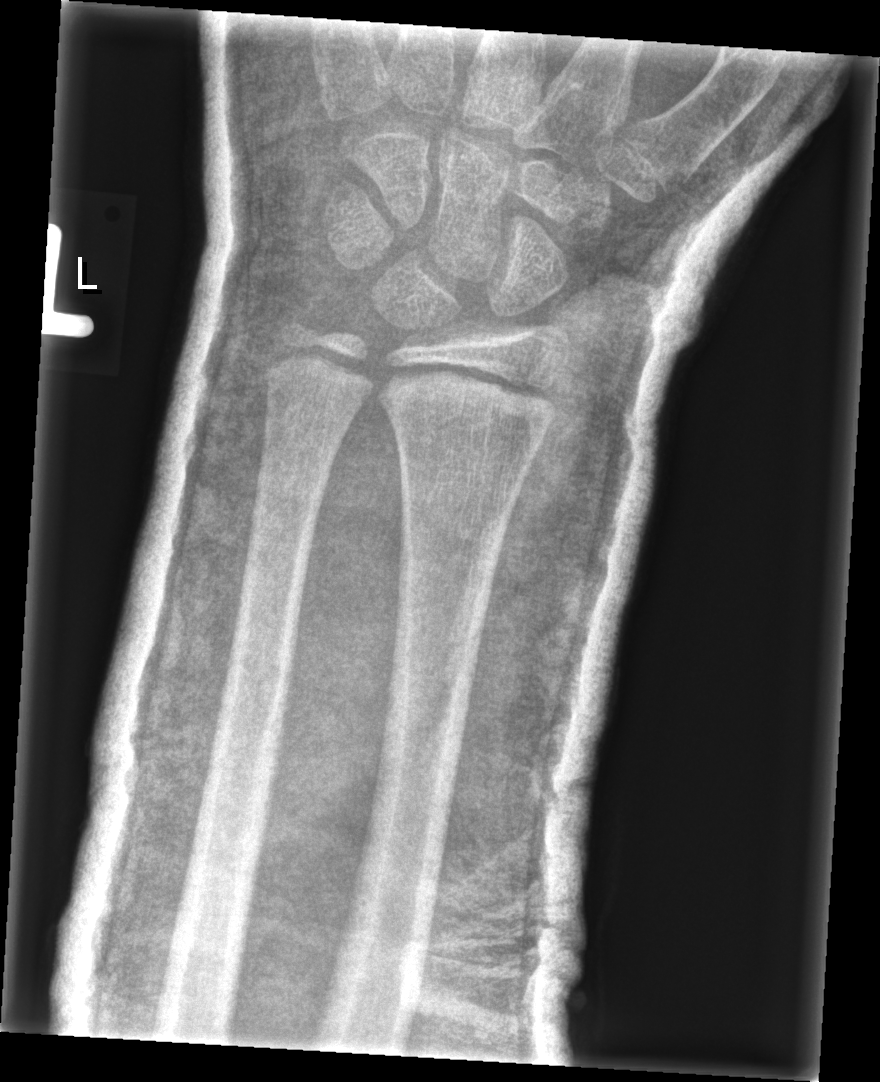

L wrist XR | AP view | 11.3-year-old boy | subsequent exam | imaged through cast | 880 by 1082 pixels
  fracture: present but not clearly seen in this view
  ao: 23r-E/2.1; 23u-E/7